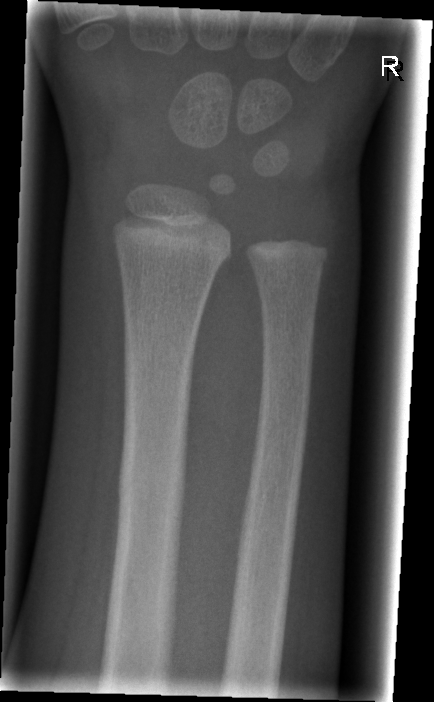
Posteroanterior projection, right pediatric wrist radiograph, Siemens.
Coordinates are [x1, y1, x2, y2] in image pixels. Fx identified at 115,440,190,527
  242,450,306,520.